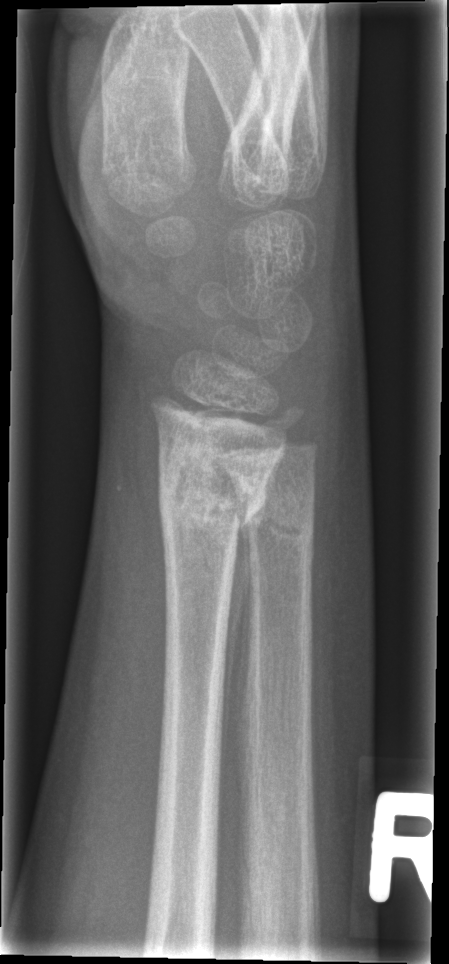 Rt plain radiograph of the wrist, lat view, follow-up:
Two fractures at bbox(154, 442, 280, 542); bbox(240, 495, 318, 564).
Decreased bone density (osteopenia).
Periosteal reaction identified at bbox(219, 497, 269, 782) bbox(238, 514, 255, 822).